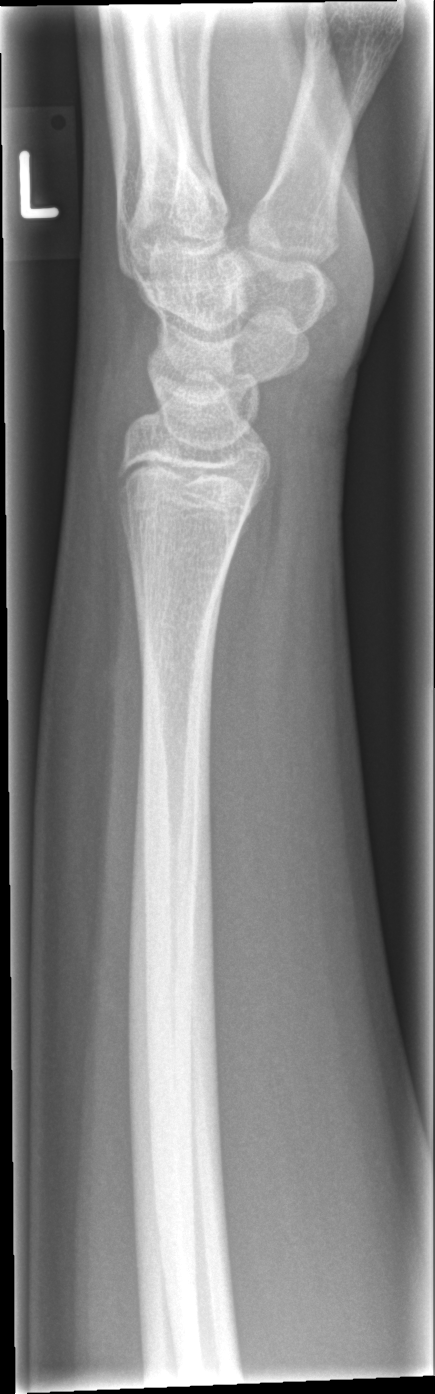 Left wrist plain radiograph of the wrist; lateral projection; 62.6 mm image width
Q: Fracture present?
A: Fx: none